Left wrist radiograph · lateral projection · follow-up study · in cast. 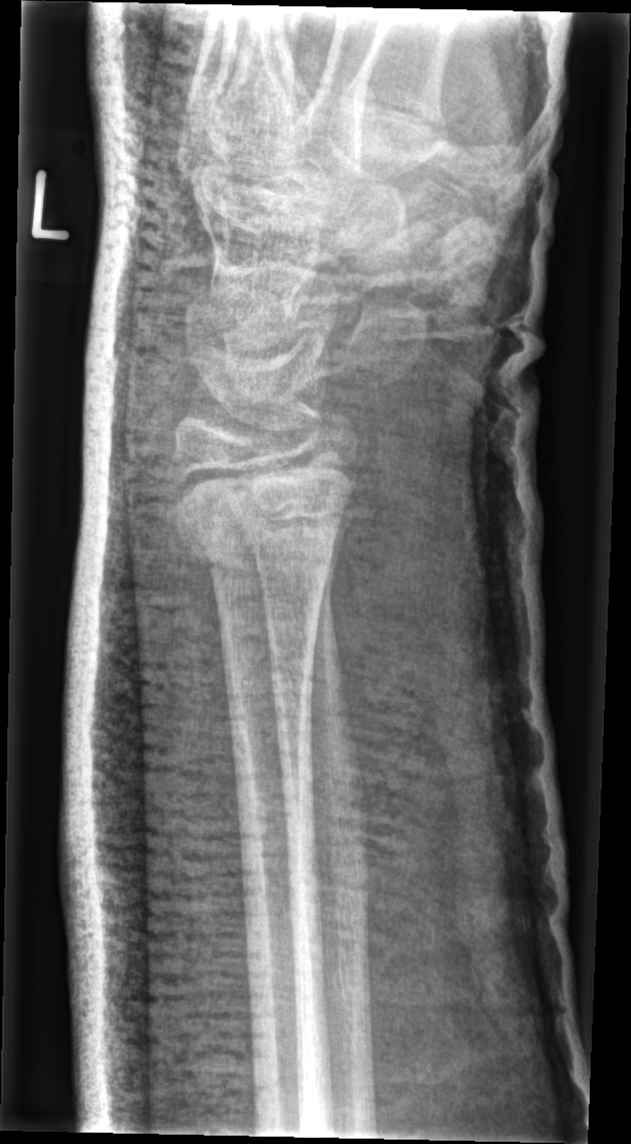
Fx — [x1=169, y1=473, x2=352, y2=596]. AO code 23r-M/2.1; 23u-E/7.